R wrist X-ray, lat, 11.4-year-old male, 438x872
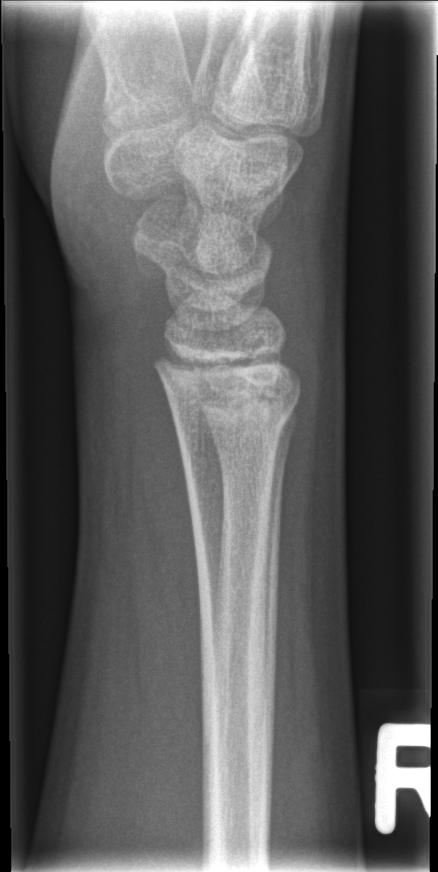

- AO/OTA classification: 23r-M/2.1.
- Pronator quadratus fat-pad sign — [x1=125, y1=370, x2=208, y2=695].
- One Fx at [x1=162, y1=386, x2=302, y2=457].